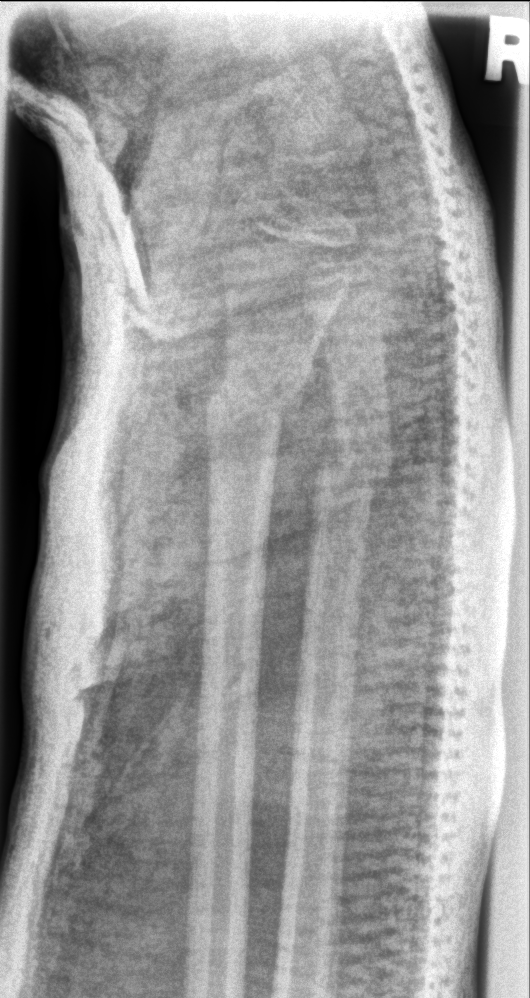

Right wrist X-ray · obl projection · cast present:
Bone fracture identified at <200,360>-<304,440>, <311,431>-<397,517>.
AO code 23-M/3.1.